L wrist plain film; frontal projection; 7y F —
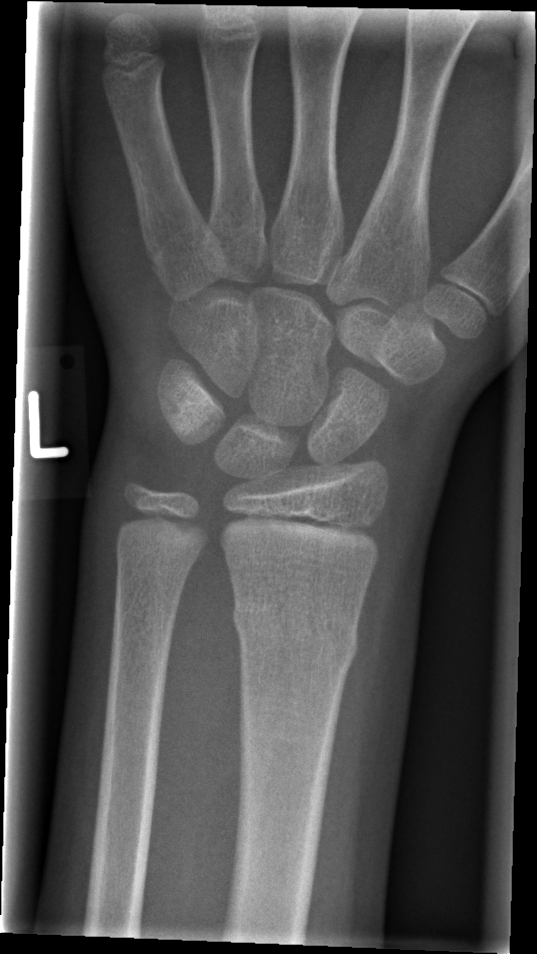 One Fx at (left=227, top=593, right=363, bottom=672).